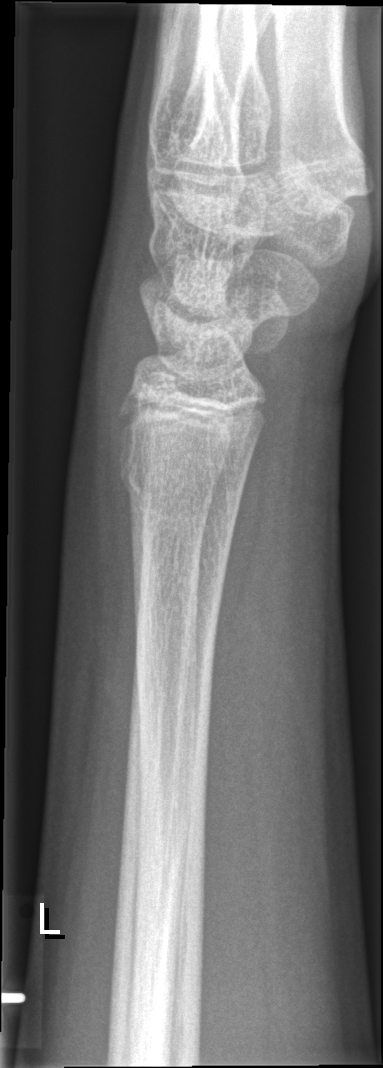

L wrist X-ray · lat · age 13.2 y, female · detector: Siemens.
Bounding boxes in image-pixel xyxy.
Bone fracture: 115,441,245,518.
Fracture classified AO/OTA 23r-M/2.1.